Posteroanterior | Rt wrist radiograph:

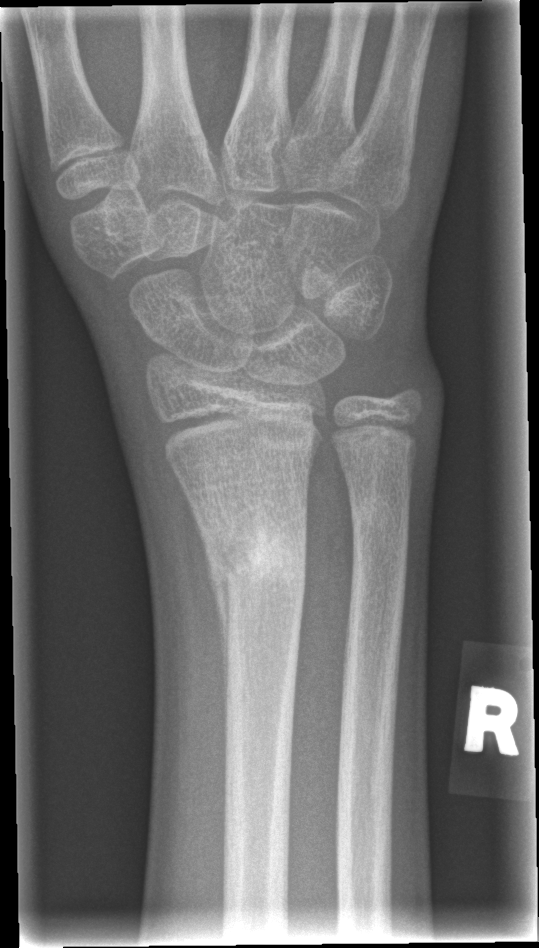
* Fracture classified AO/OTA 23r-M/3.1; 23u-M/2.1.
* Two Fx at bbox(192, 495, 311, 655) bbox(345, 490, 415, 554).
* Periosteal thickening: bbox(189, 507, 230, 735).